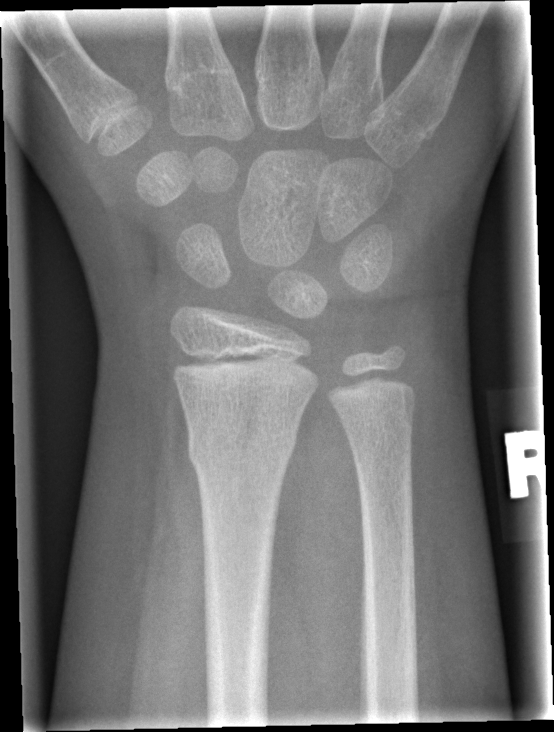

Posteroanterior view | right wrist plain radiograph of the wrist | age 8.7 y, male.
(boxes as x1,y1,x2,y2 (top-left / bottom-right, pixel units))
Fracture = bbox(185, 423, 300, 474)
AO/OTA = 23r-M/2.1